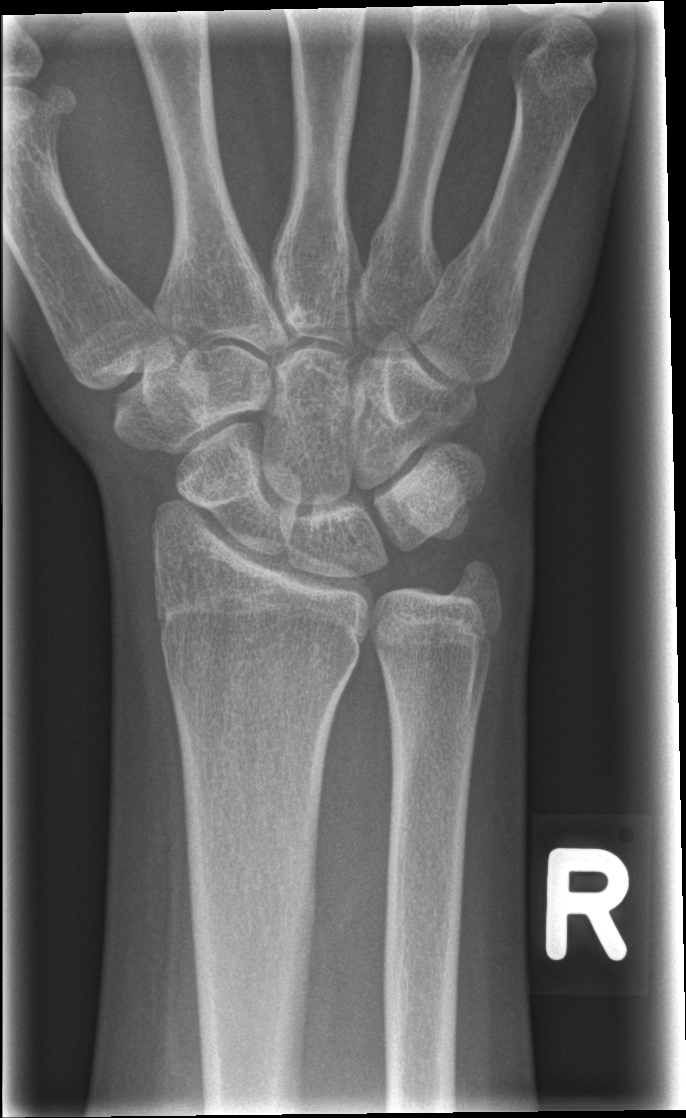

Right wrist X-ray; PA
Bone fracture = none labeled